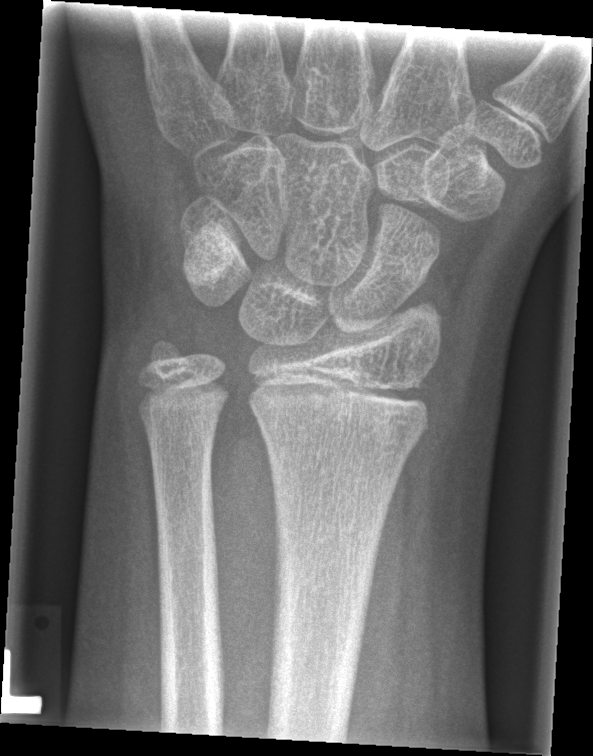 AP projection · Lt wrist X-ray:
* No fracture annotation.